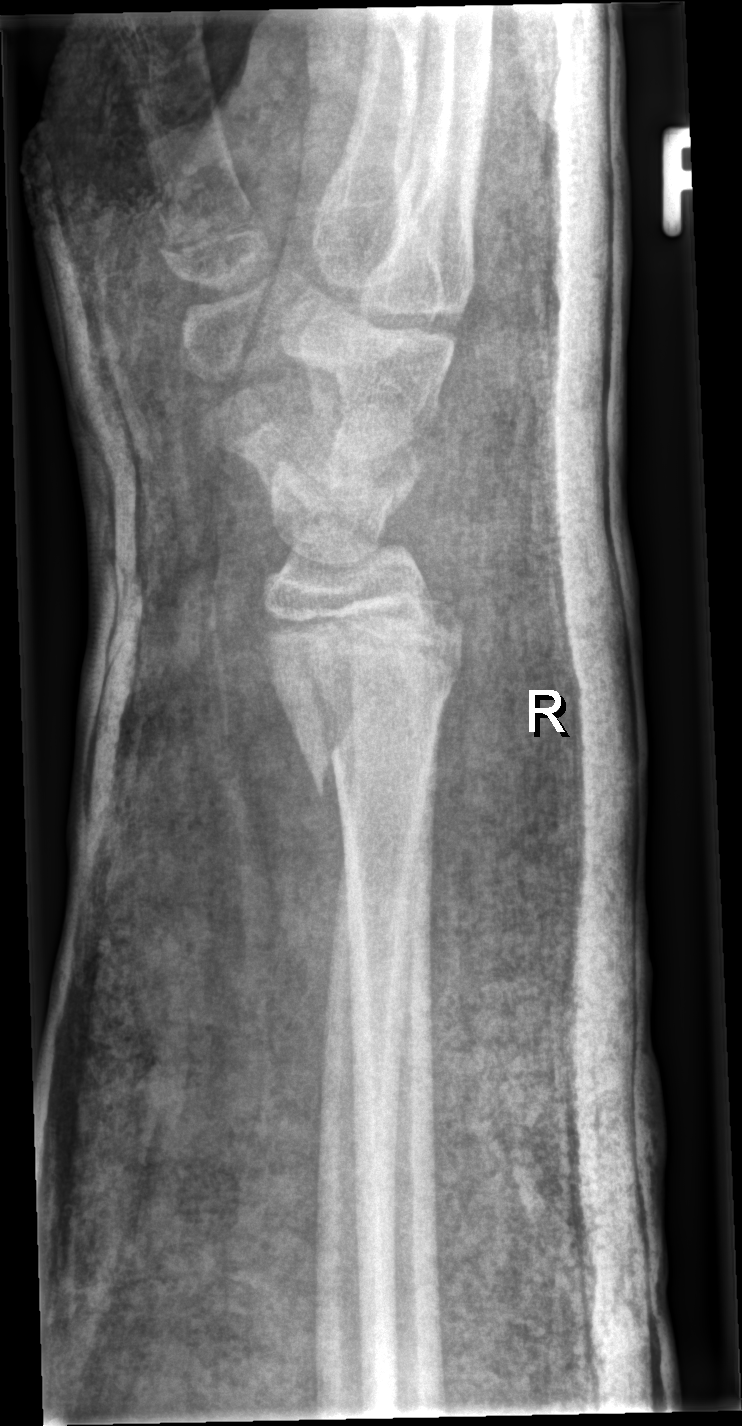 Right wrist XR · lat view · 15.5-year-old male · 742 x 1426 px.
FINDINGS — Fracture classified AO/OTA 23r-E/2.1. Fx identified at [x1=271, y1=595, x2=468, y2=814].